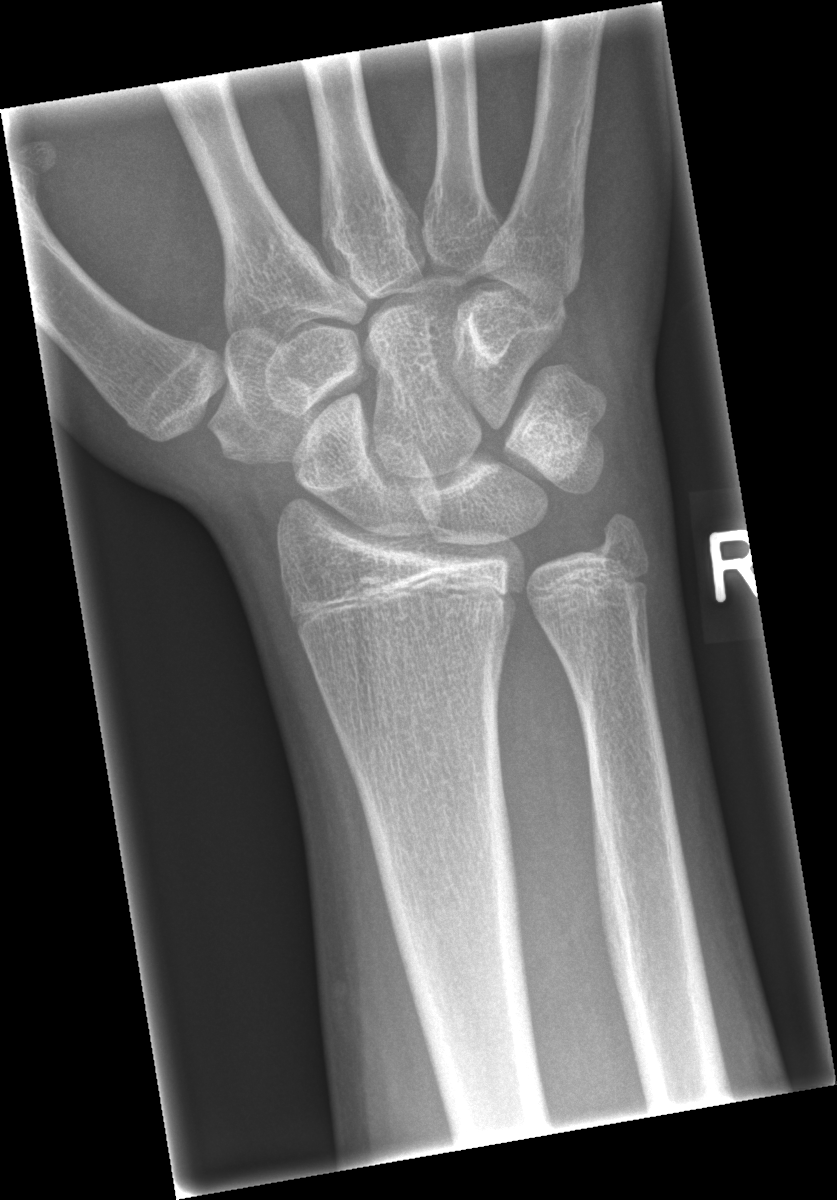
Posteroanterior; Rt wrist X-ray; boy, 15.4 yo —
- No fracture labeled.